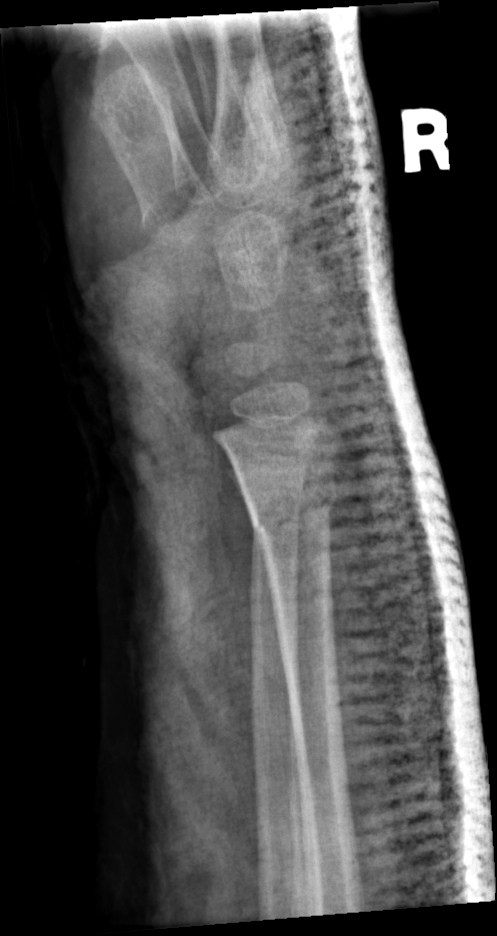

R pediatric wrist radiograph | lateral projection | in cast | detector: Siemens | 497 x 936 px.
AO classification = 23r-M/3.1; 23u-M/2.1
Fracture = 241,472,341,541